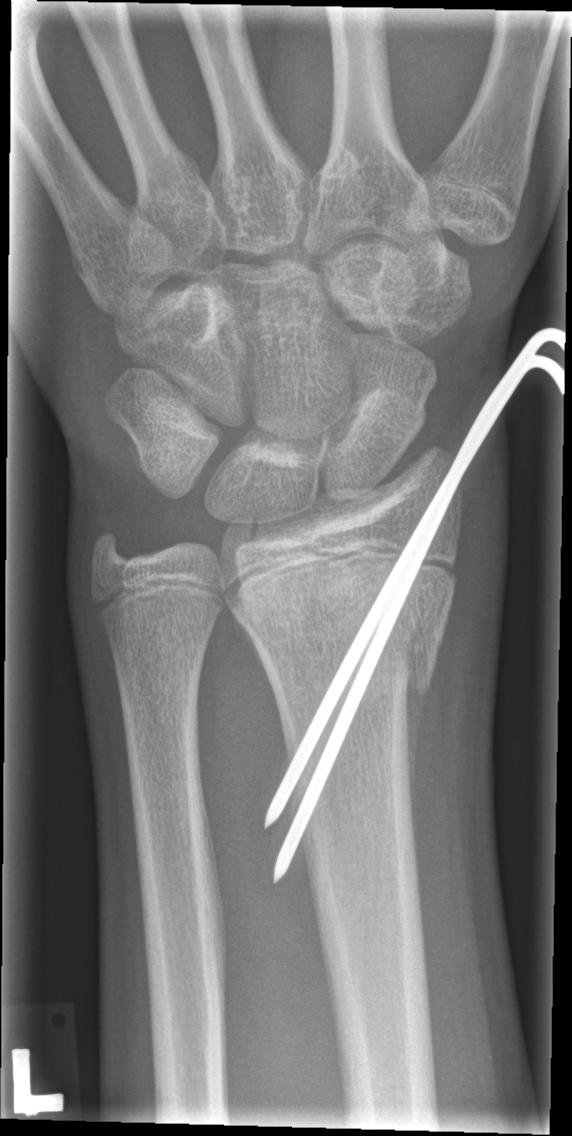

Left wrist plain film; frontal; follow-up study; image width 82.4 mm —
• Hardware: [x1=261, y1=322, x2=567, y2=891].
• Bone fracture — [x1=232, y1=552, x2=451, y2=707].
• Periosteal new bone — [x1=403, y1=647, x2=428, y2=872].
• AO/OTA classification: 23r-M/3.1.
• Osteopenic.